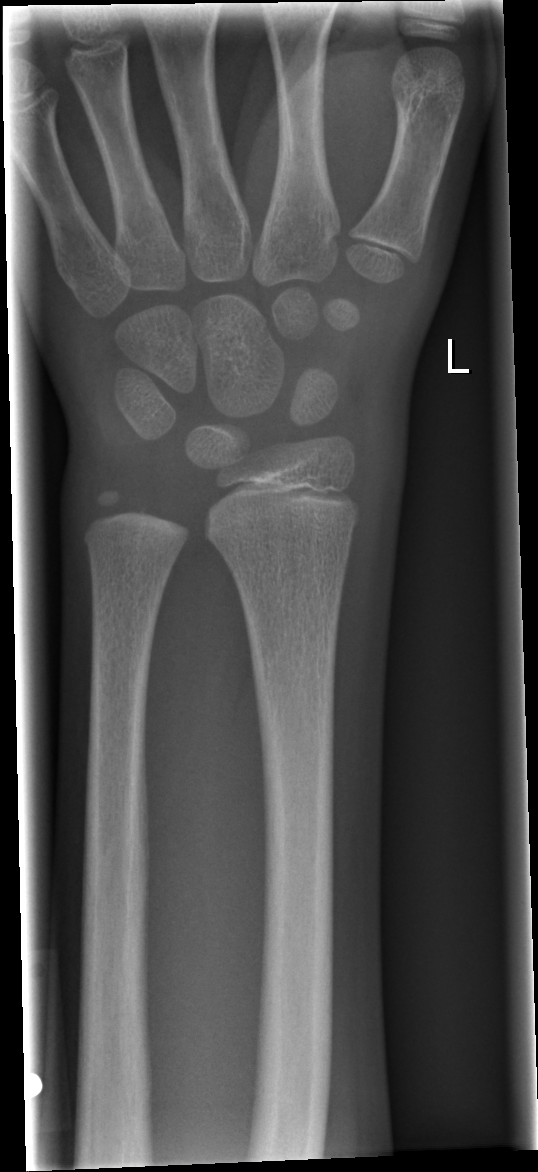

PA projection | L plain radiograph of the wrist | age 9 y, boy | presentation radiograph
  fracture: none labeled